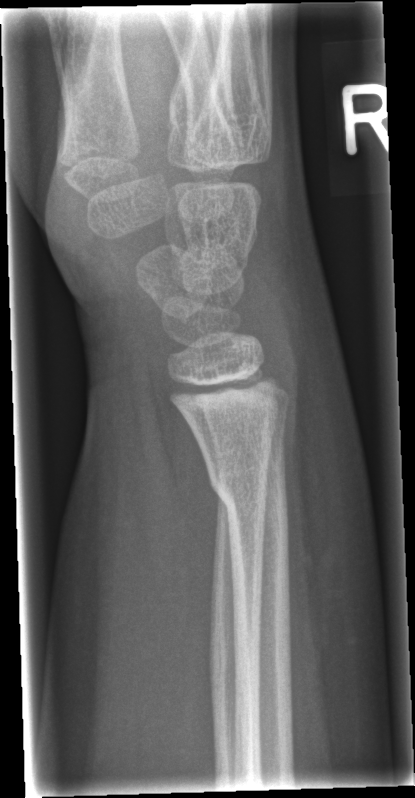

Right wrist plain radiograph of the wrist, lat projection, 59.8 mm image width, 415x798.
FINDINGS: AO/OTA classification: 23r-M/2.1. One bone fracture at (203, 455, 292, 525).